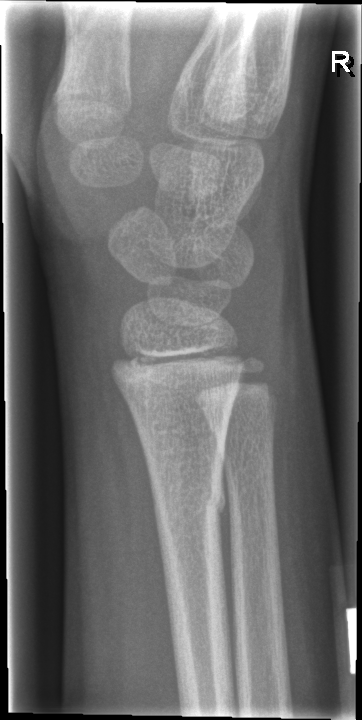 R wrist radiograph; lateral; presentation radiograph —
FINDINGS — Fx: [x1=148, y1=469, x2=231, y2=537]. AO/OTA classification: 23r-M/2.1.